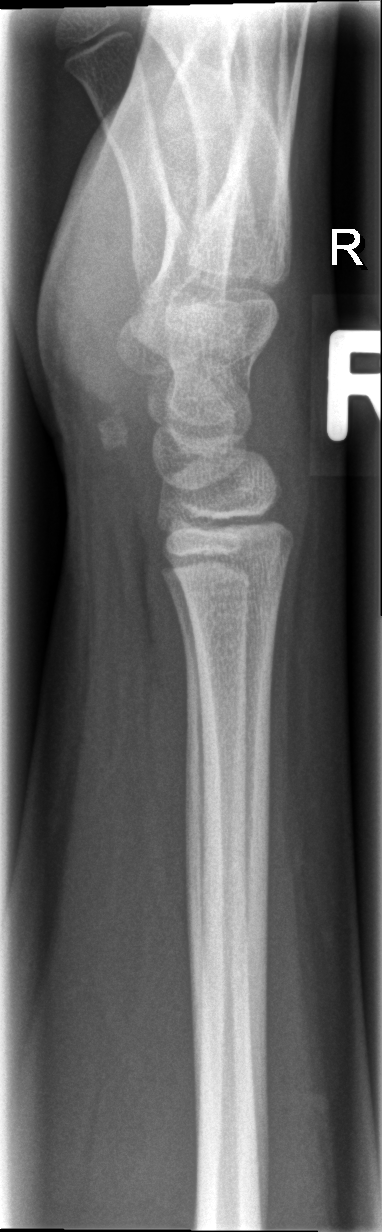
Rt wrist plain film; lateral; acquired on Siemens:
{
  "fracture": "none labeled"
}